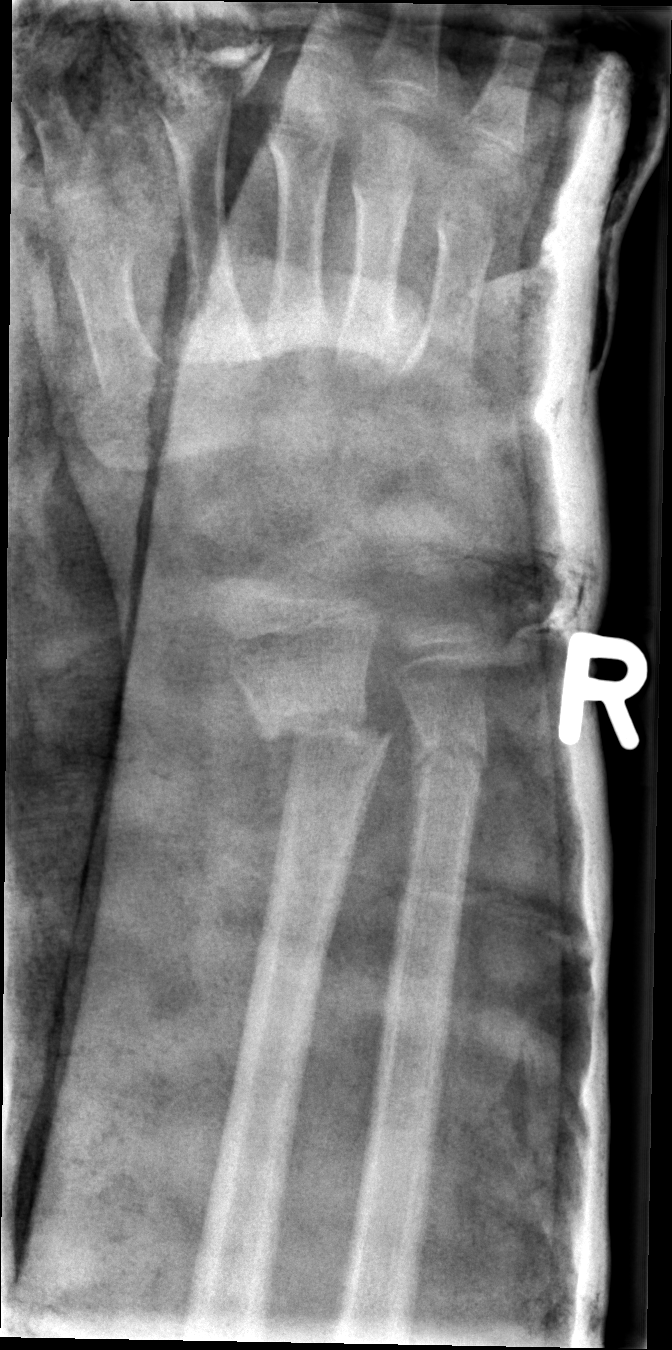 R pediatric wrist radiograph, frontal view, pediatric patient (boy, age 8.4), detector: Siemens:
fracture = 238 698 391 785
  405 720 495 798
AO/OTA = 23-M/3.1